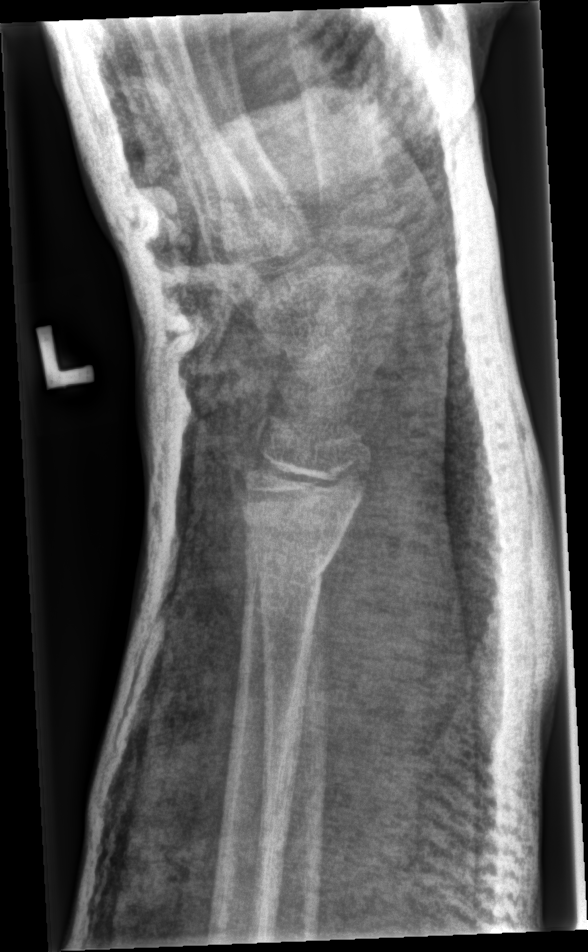

Left wrist plain radiograph of the wrist | lateral | 8.5-year-old girl | cast present —
One Fx at bbox(241, 536, 341, 606).